Posteroanterior | Rt pediatric wrist radiograph | 7.8-year-old girl | equivocal findings | detector: Siemens.

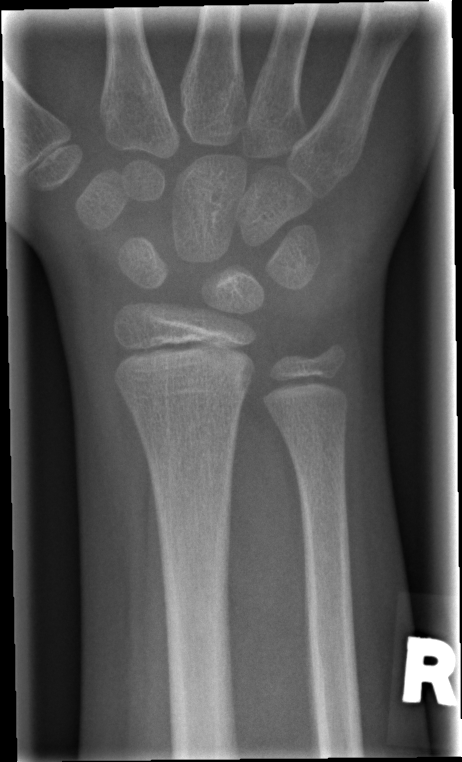

Fx: present but not clearly seen in this view
AO classification: 23r-M/2.1